AP view; L wrist radiograph; 10y M; acquired on Siemens: 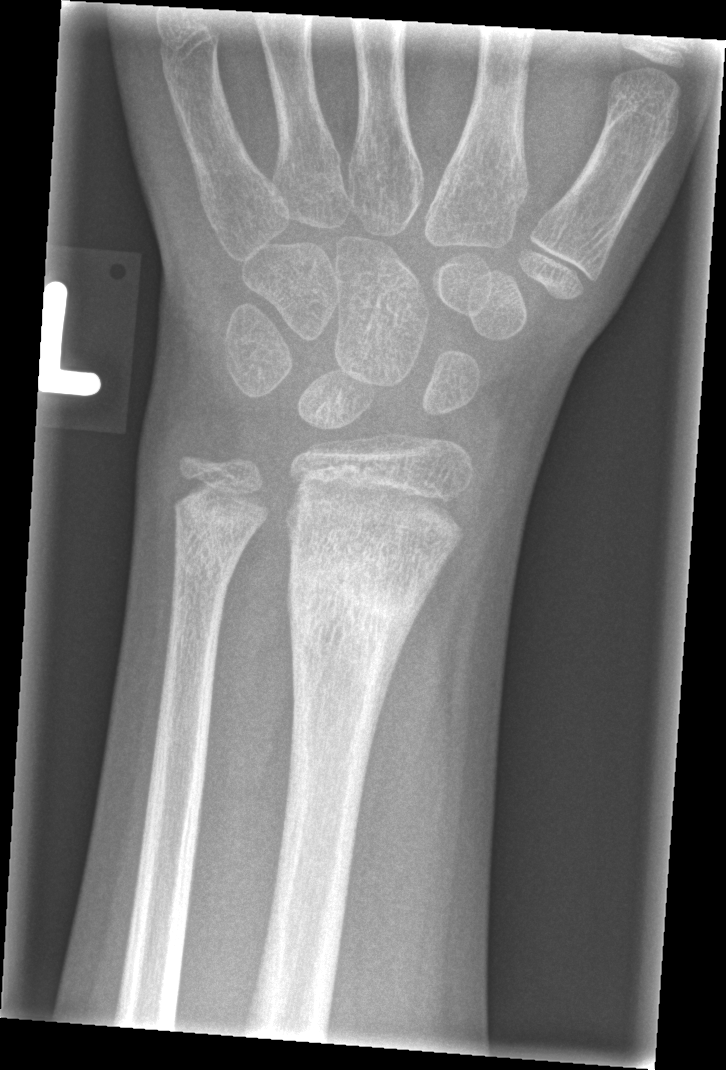 Pixel coordinates, top-left origin, xyxy. Fractures — bbox(283, 547, 429, 652); bbox(170, 492, 261, 577). AO/OTA classification: 23-M/3.1.